Lateral projection; Lt wrist plain film; 11.9-year-old girl; image width 69.0 mm — 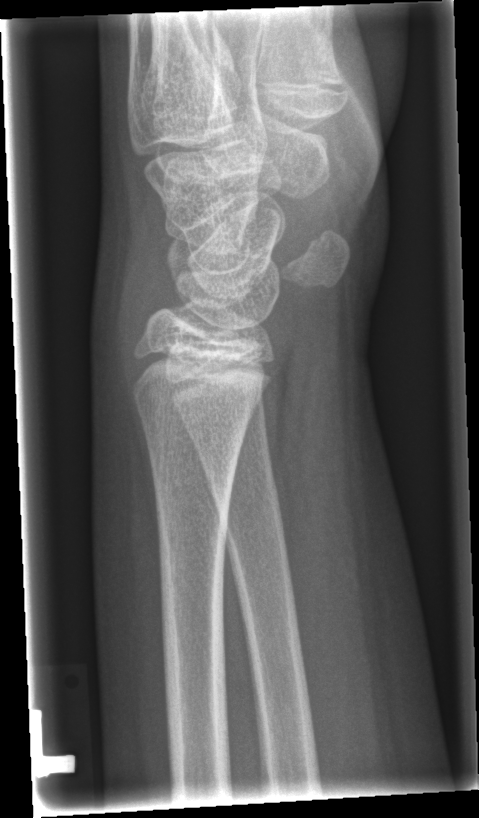 fracture: none labeled